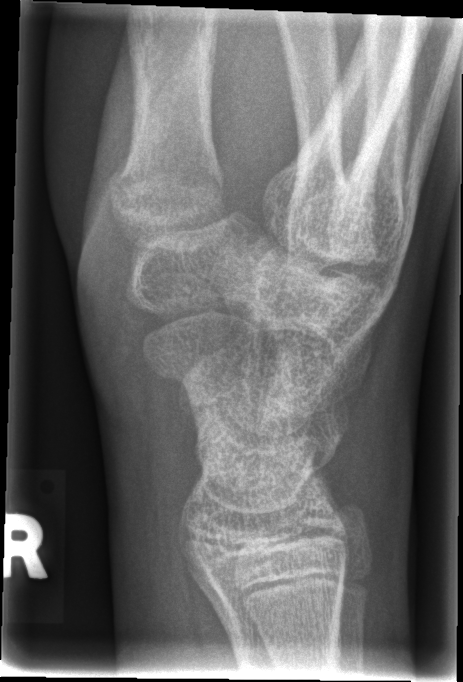
Rt wrist X-ray · lateral · 14.5-year-old male · follow-up · Siemens
AO code = 72B.(b)
bone fracture = present but not clearly seen in this view